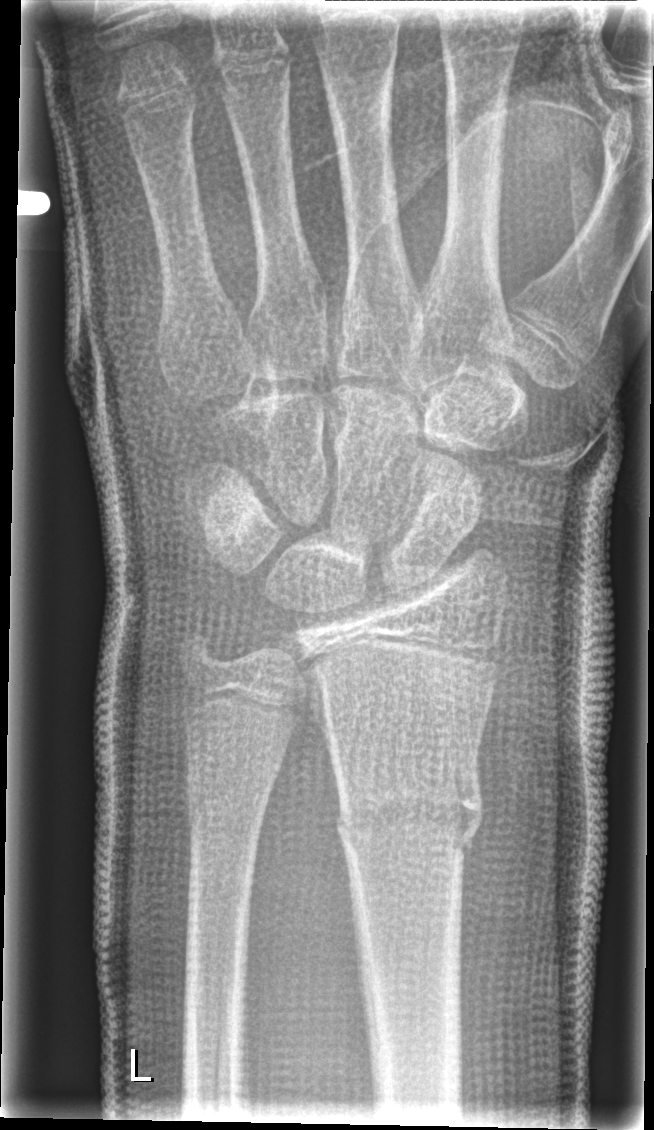

L plain radiograph of the wrist, PA/AP, 14.1-year-old boy —
Two bone fractures at (left=335, top=769, right=488, bottom=866); (left=178, top=769, right=272, bottom=849).